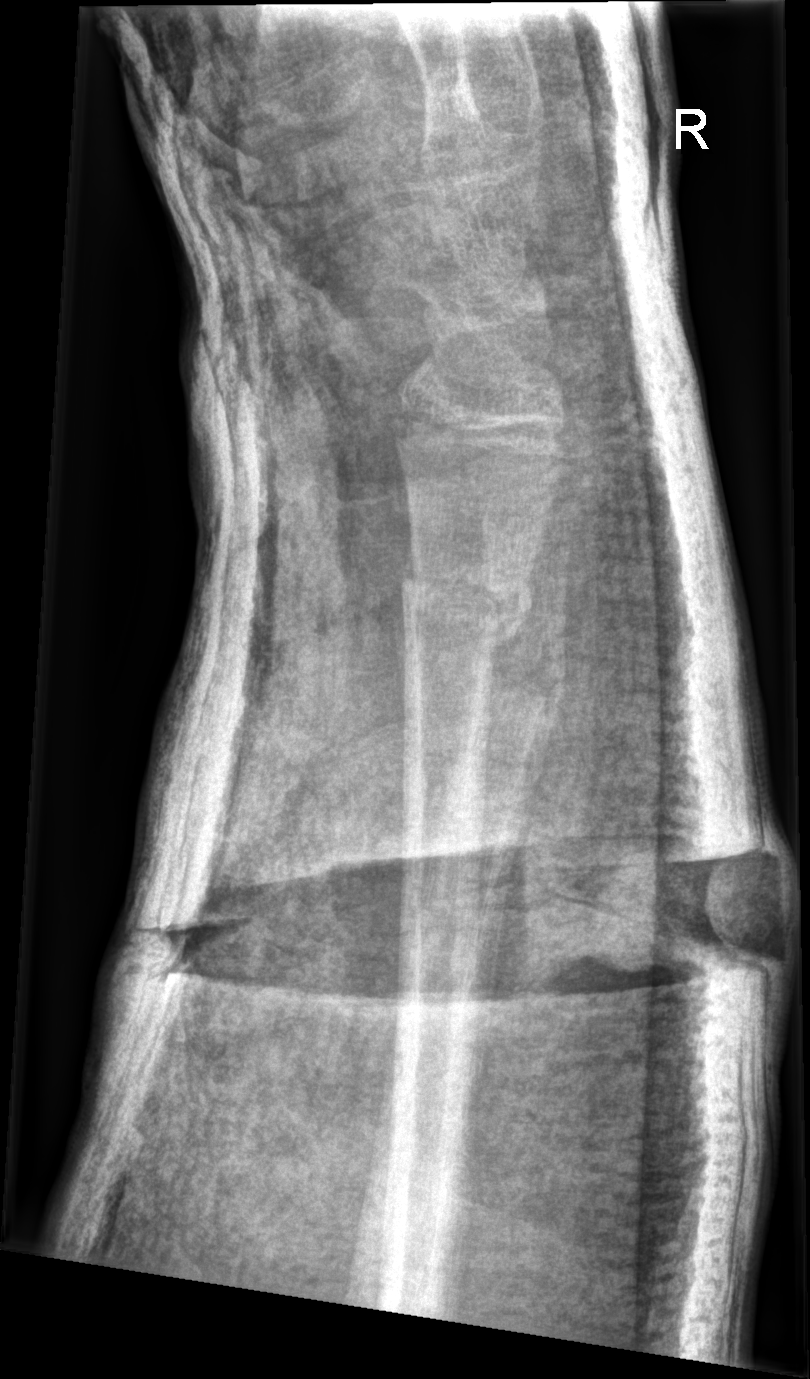

Rt wrist X-ray; lateral projection; follow-up study:
Bone fracture identified at [x1=397, y1=555, x2=536, y2=656]; [x1=469, y1=656, x2=574, y2=721].